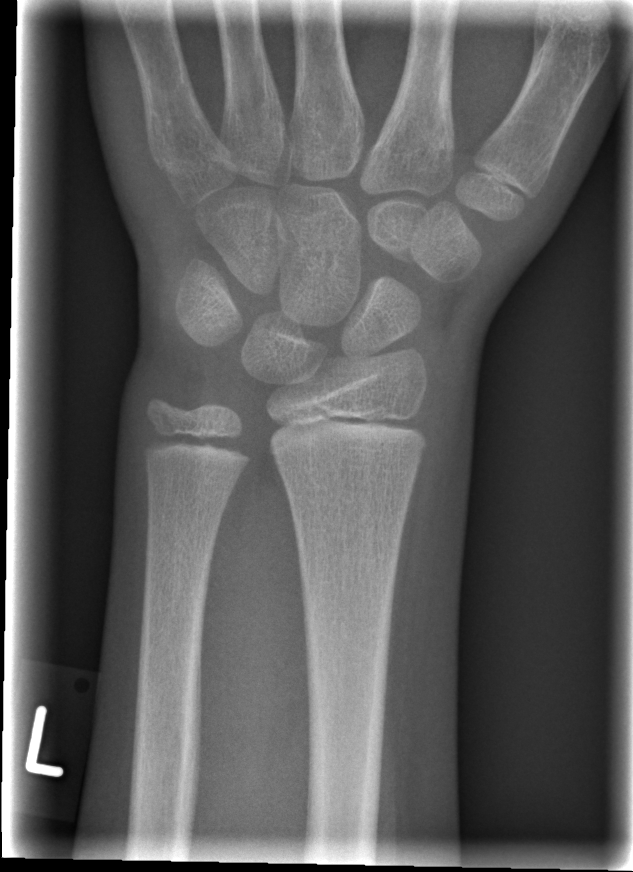
Posteroanterior projection | Lt wrist radiograph | index exam.
Fx: none labeled